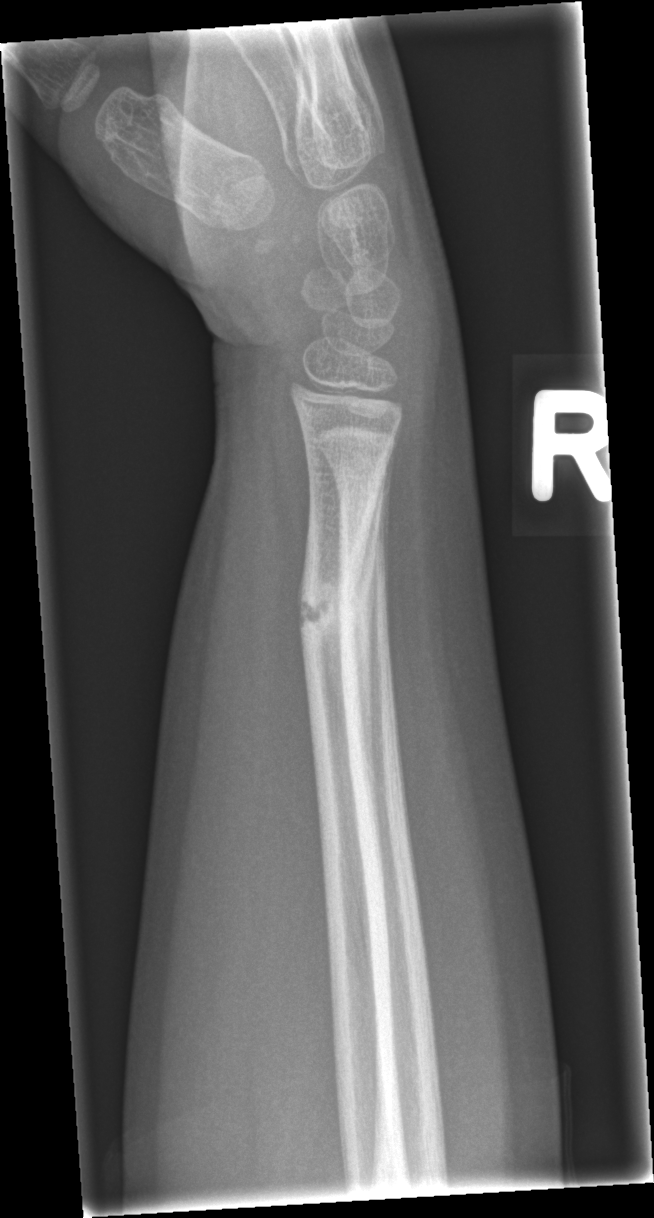 Rt pediatric wrist radiograph; lateral projection:
- Coordinates are [x1, y1, x2, y2] in image pixels.
- Bone fracture identified at (294, 571, 367, 644).
- AO code 22r-D/2.1; 23u-M/2.1.
- One periosteal thickening at (352, 450, 388, 839).